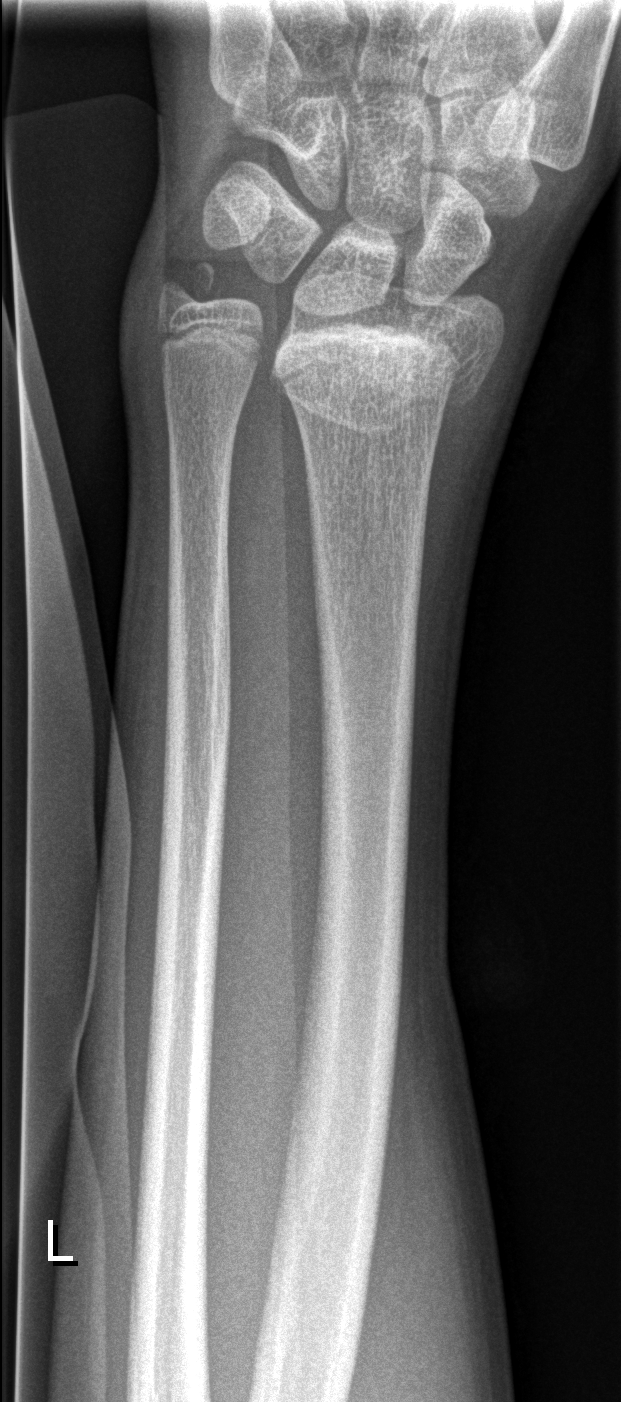
L wrist X-ray, PA view, pediatric patient (female, age 13), Siemens, 89.4 mm image width, 621 x 1402 px:
Findings: AO code 23r-E/2.1; 23u-E/7. Fx — [269, 301, 499, 441], [154, 254, 224, 316].